Lat view · L wrist plain film · follow-up · cast present · detector: Siemens:
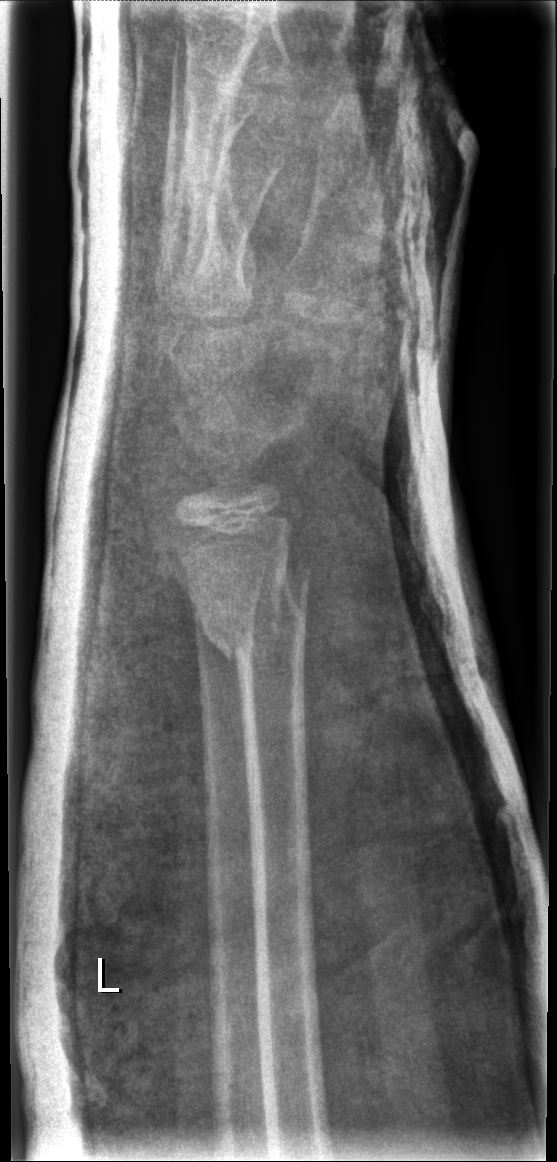 (bounding boxes in image-pixel xyxy)
bone fracture: (left=191, top=552, right=320, bottom=671)